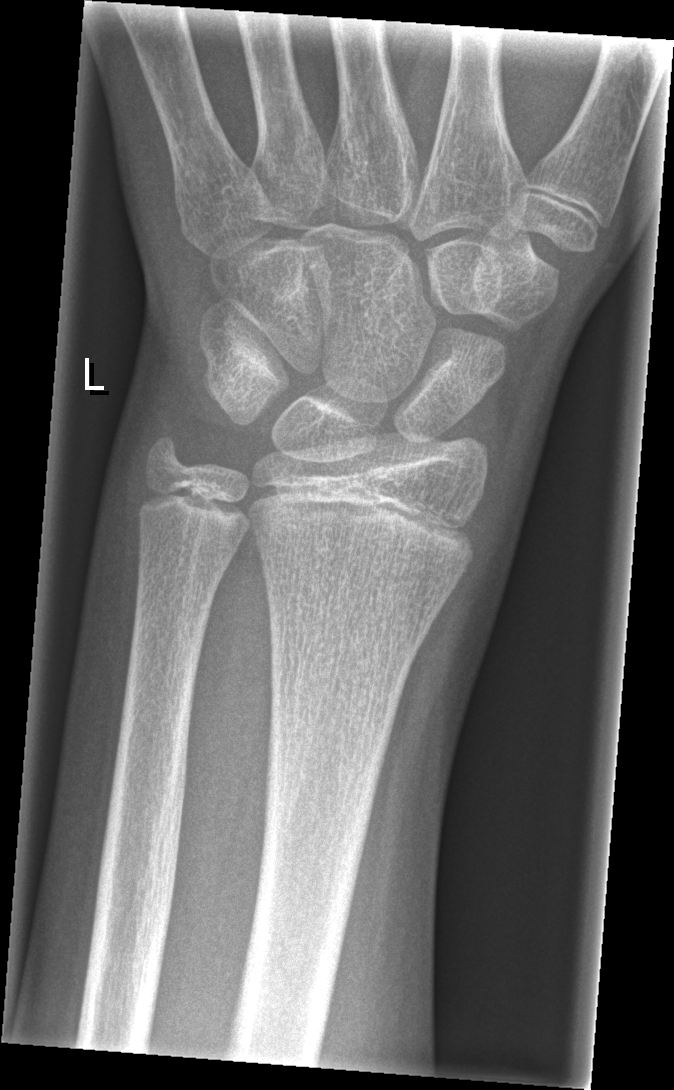

Left wrist plain radiograph of the wrist, AP projection, boy, 11.4 yo, acquired on Siemens, 97.1 mm image width.
No Fx annotated.